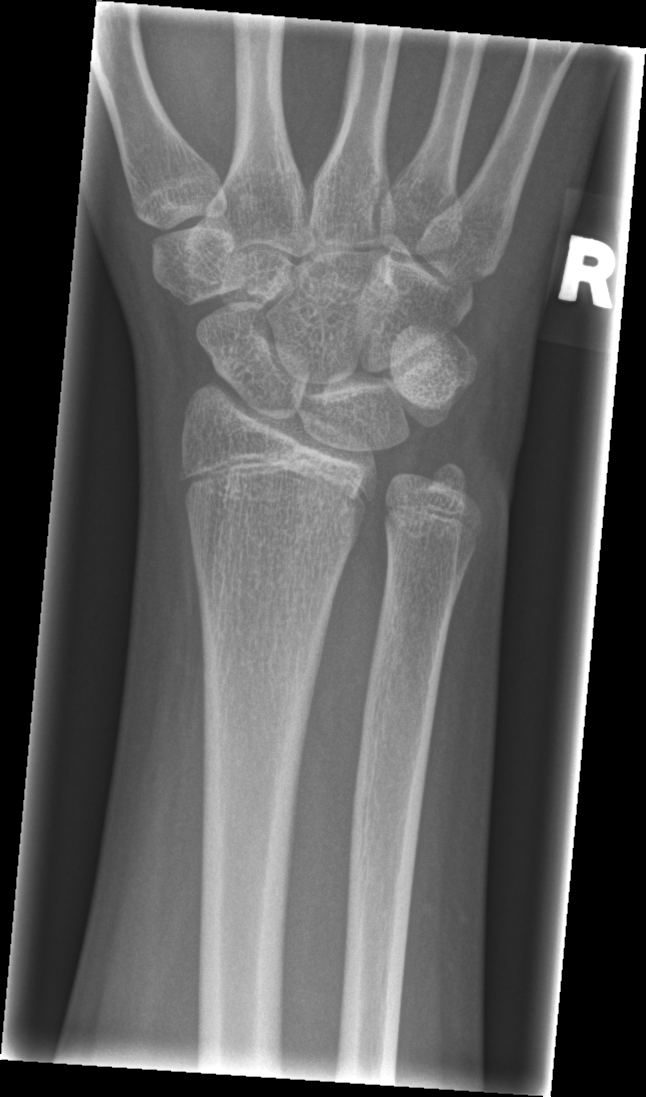
PA view | Rt plain radiograph of the wrist | 15.1y F | acquired on Siemens:
• No fracture bounding box.